L wrist radiograph | lat projection | age 12.8 y, girl:
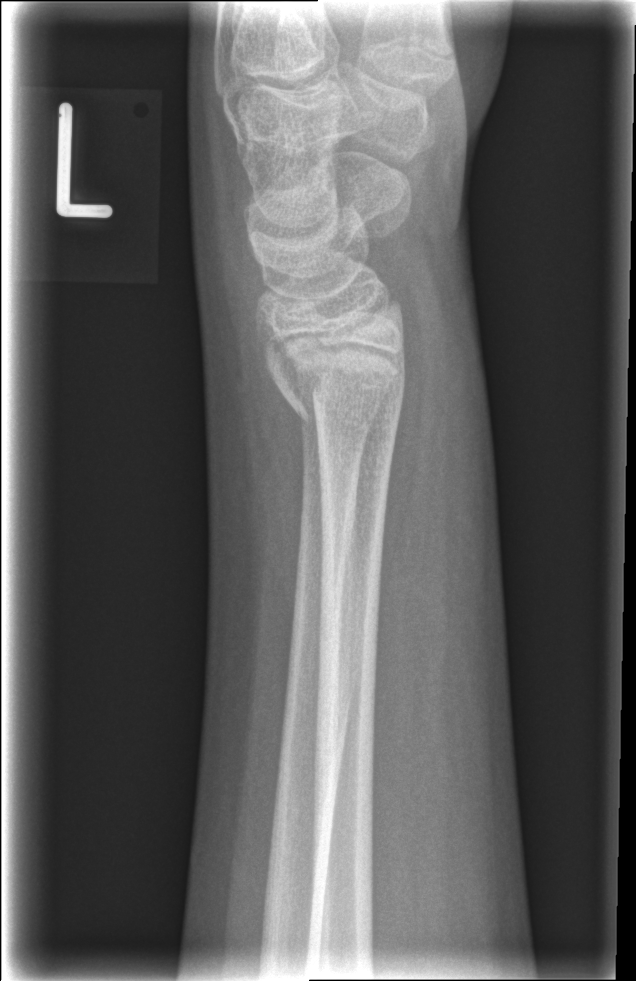
FINDINGS: Fracture — bbox(270, 360, 408, 443).